L wrist X-ray, lateral, male, 9.1 yo, cast present, Siemens —

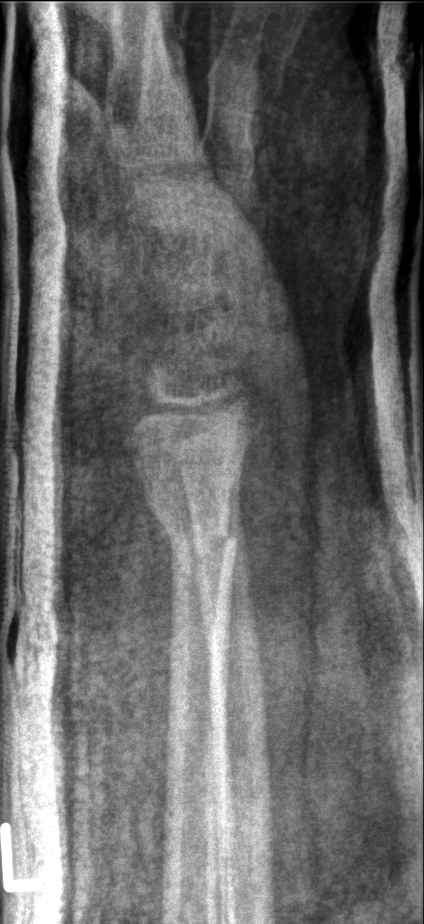

Bounding boxes in image-pixel xyxy. Bone fracture identified at (left=157, top=506, right=242, bottom=575). AO code 23r-M/3.1.